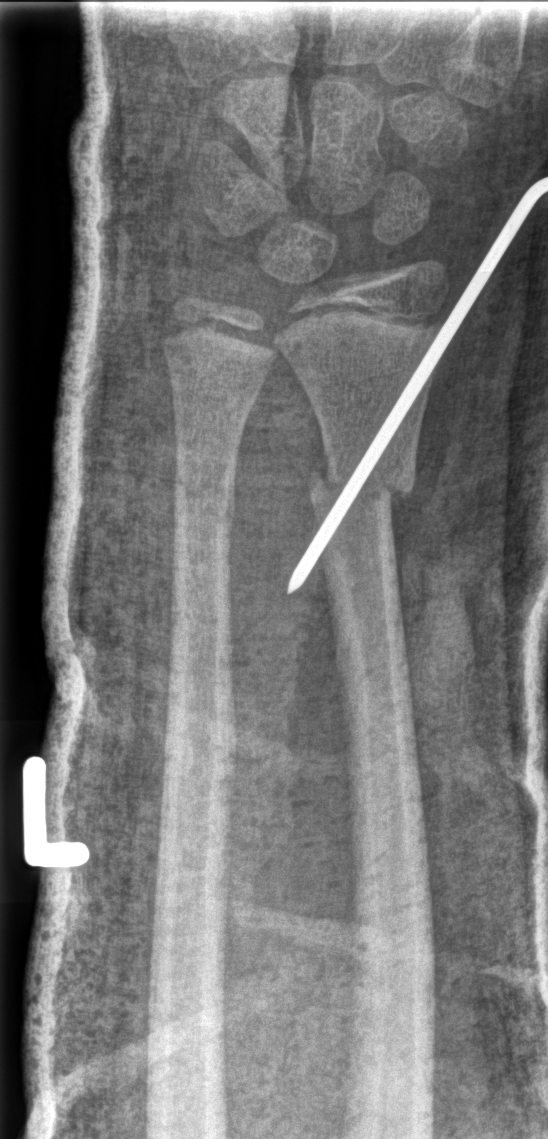

Posteroanterior view; L plain radiograph of the wrist; 9.9y M; cast in situ; image 78.9 mm wide:
Two fractures at [302, 453, 420, 516], [170, 456, 238, 534].
Hardware: [287, 177, 548, 596].